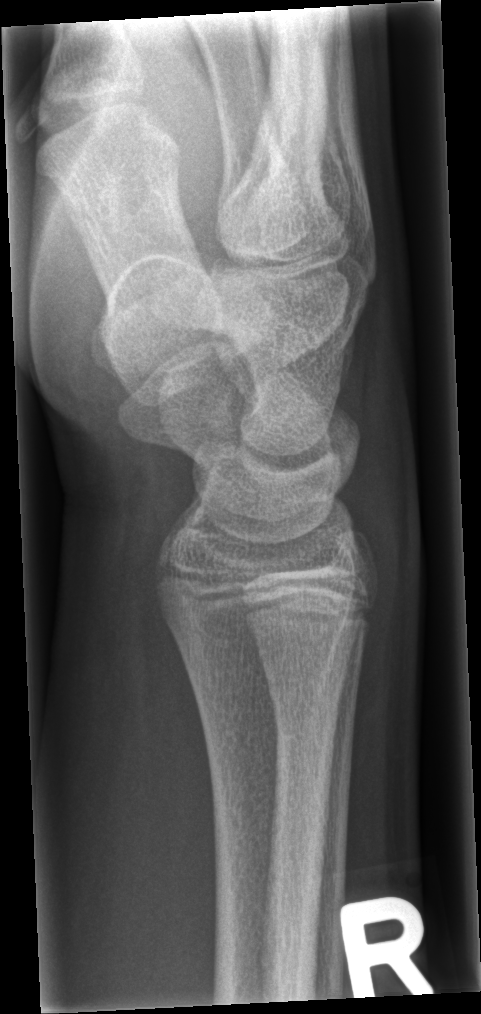
Lateral view | right wrist X-ray | detector: Siemens:
No fracture annotation.